Posteroanterior view · left wrist XR 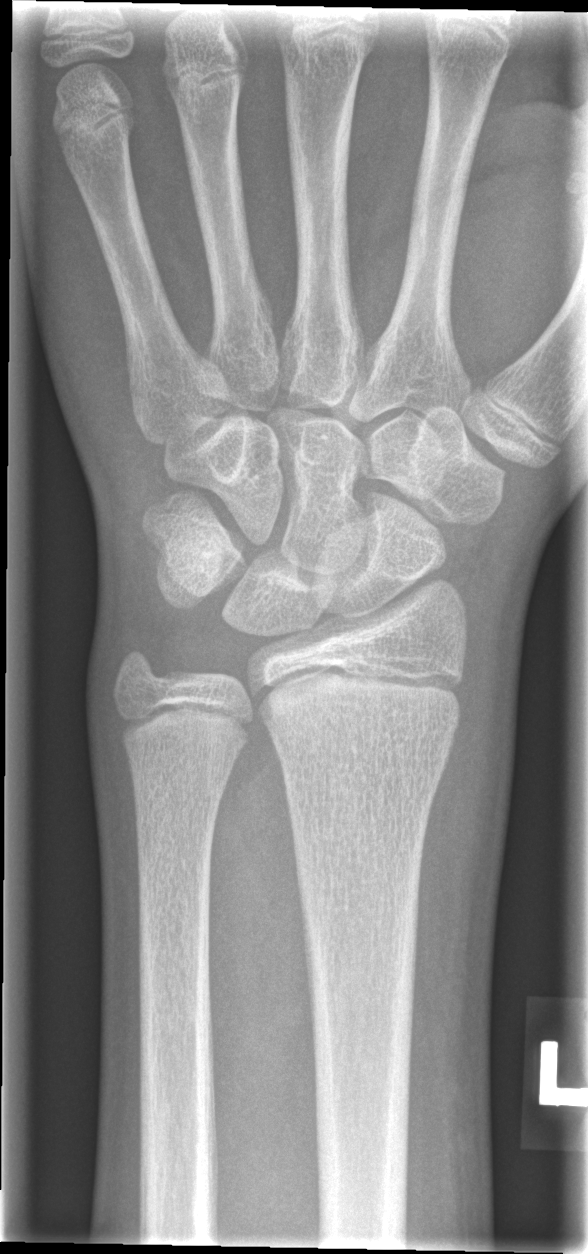

FINDINGS: Fracture present, though not clearly seen in this view. Fracture classified AO/OTA 23r-M/2.1.